Posteroanterior view, right wrist X-ray, girl, 15.8 yo, detector: Siemens, image 70.8 mm wide

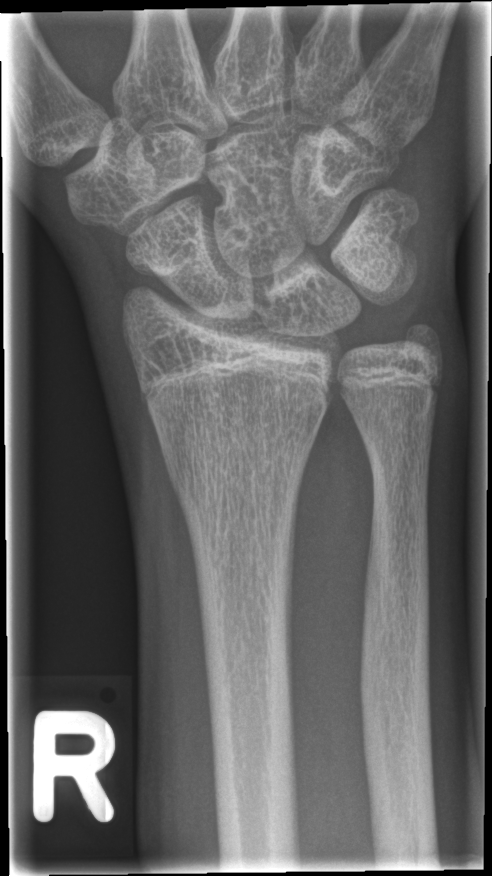 Fx: none labeled